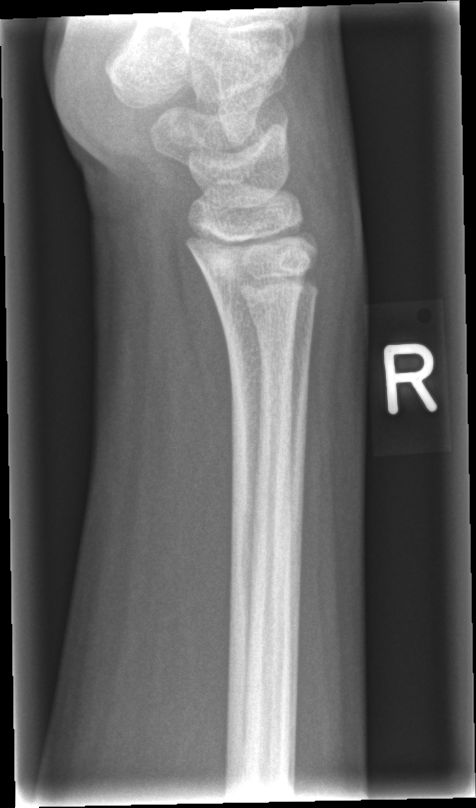
Right wrist radiograph, lat, presentation radiograph, 476x808 —
Findings: Fx: none.